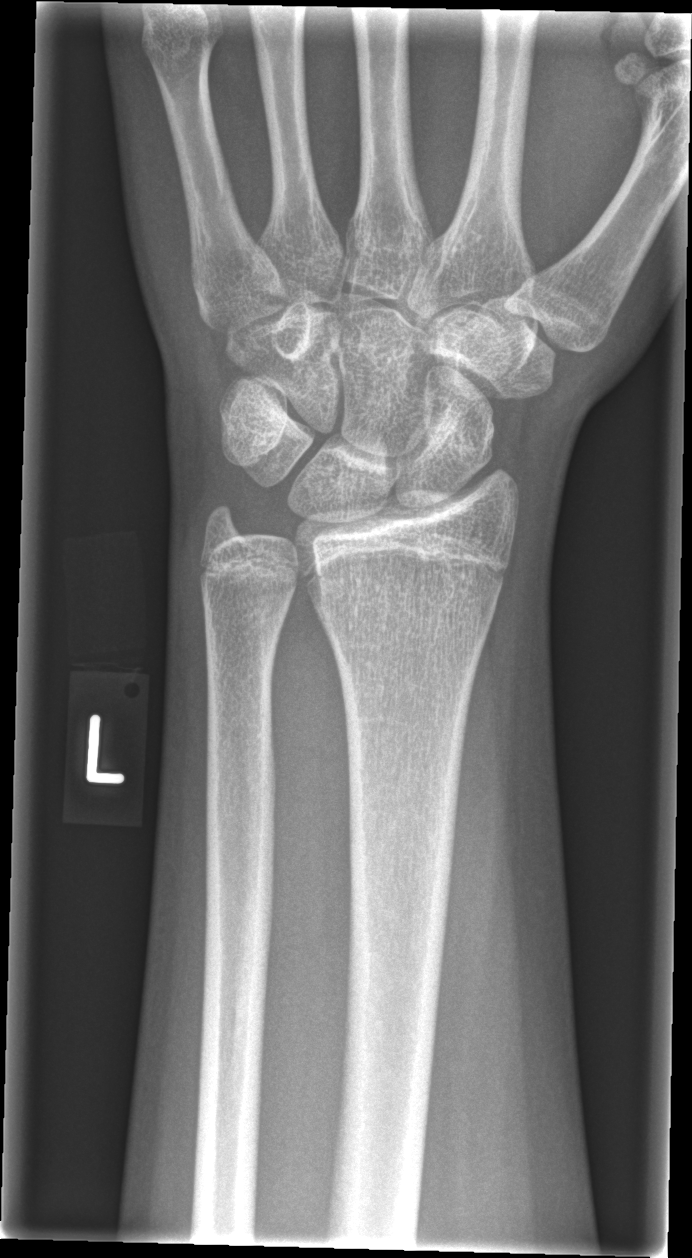

PA projection; left wrist X-ray; pediatric patient (girl, age 14.5).
Fx: none labeled